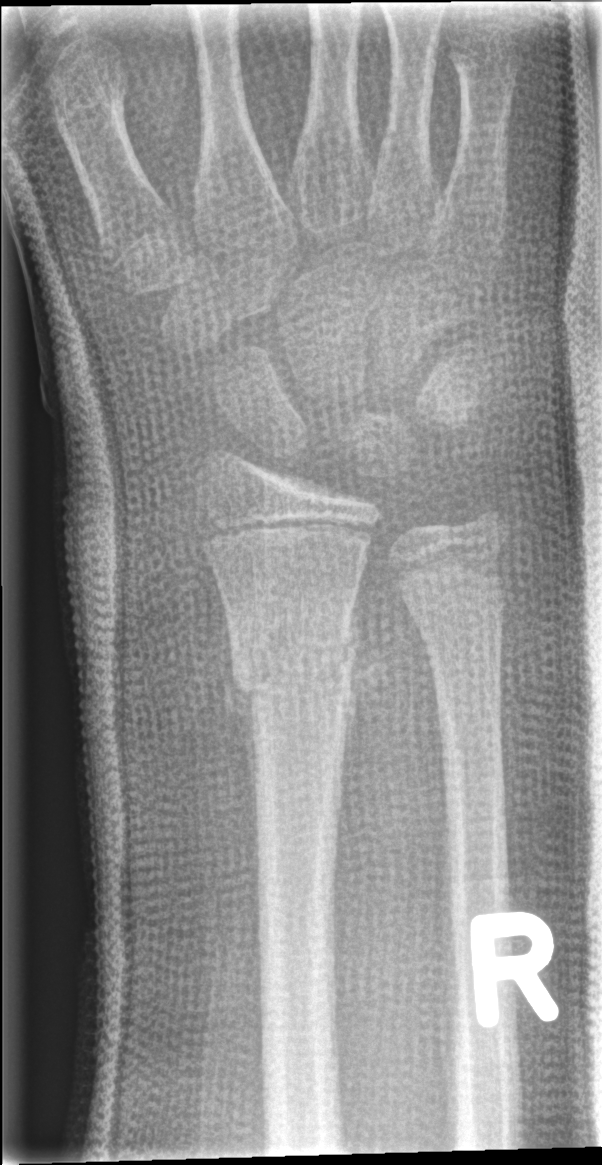

Rt wrist radiograph; PA/AP projection
(bounding boxes in image-pixel xyxy)
Q: AO code?
A: AO code 23r-M/3.1; 23u-E/7
Q: Locate any fractures.
A: Bone fracture: <229,627>-<361,731>